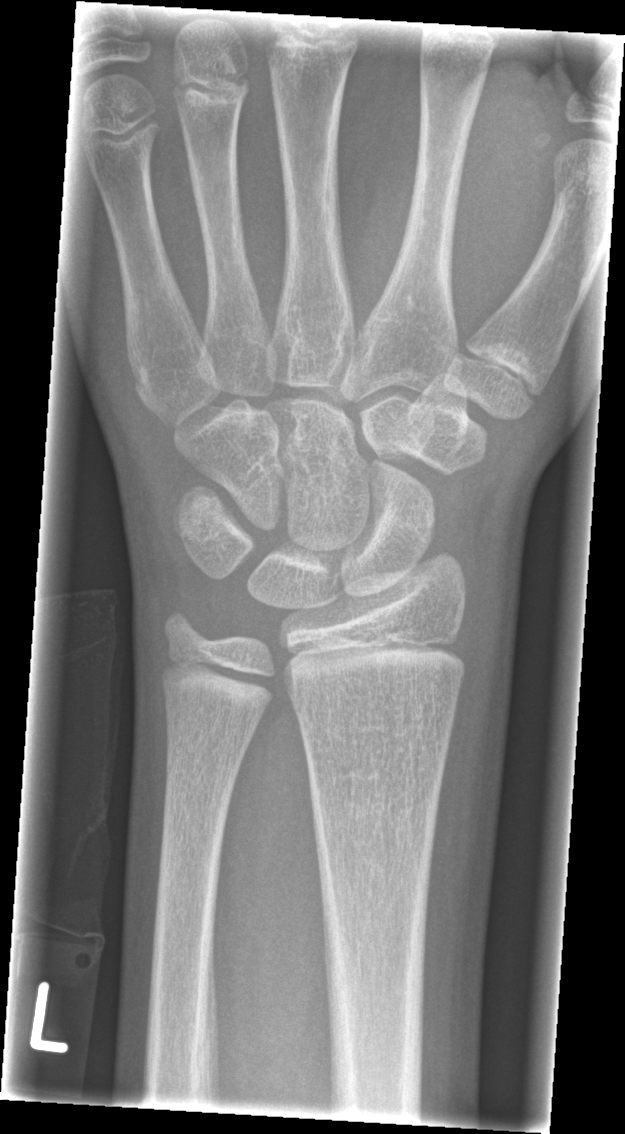

Left wrist plain film; PA/AP projection; image size 625x1134:
fracture = 1 @ bbox(305, 769, 442, 884)